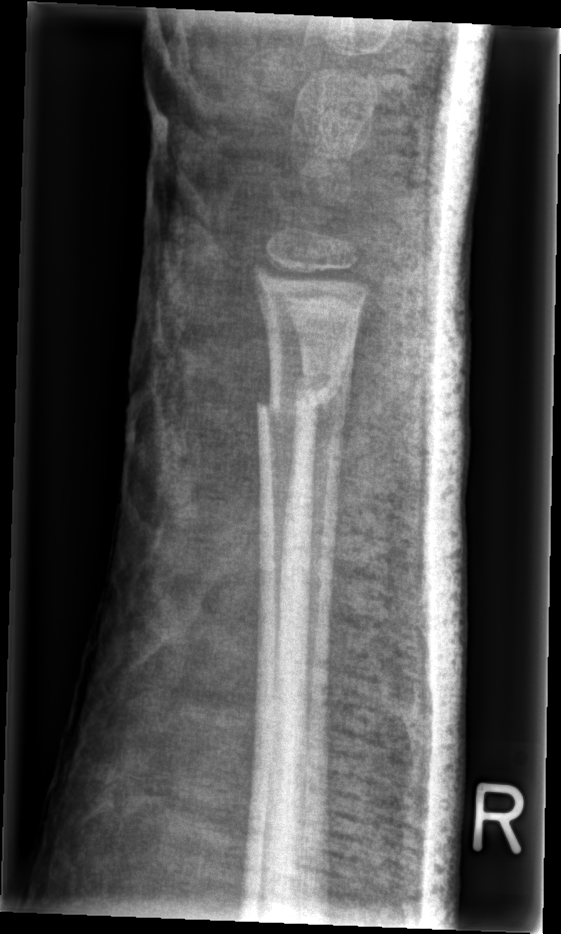

Right wrist X-ray · lat view · imaged through cast —
Q: Fracture present?
A: One Fx at 252,369,344,421